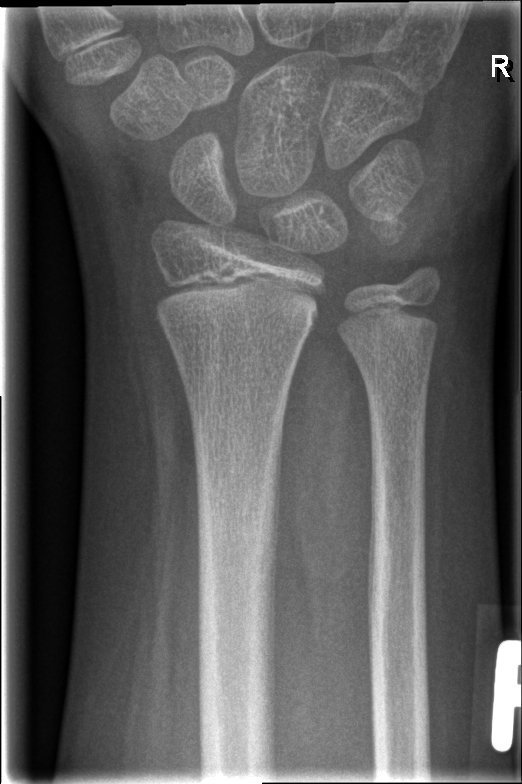
R wrist X-ray, posteroanterior, pediatric patient (male, age 11) —
Bone fracture: none labeled